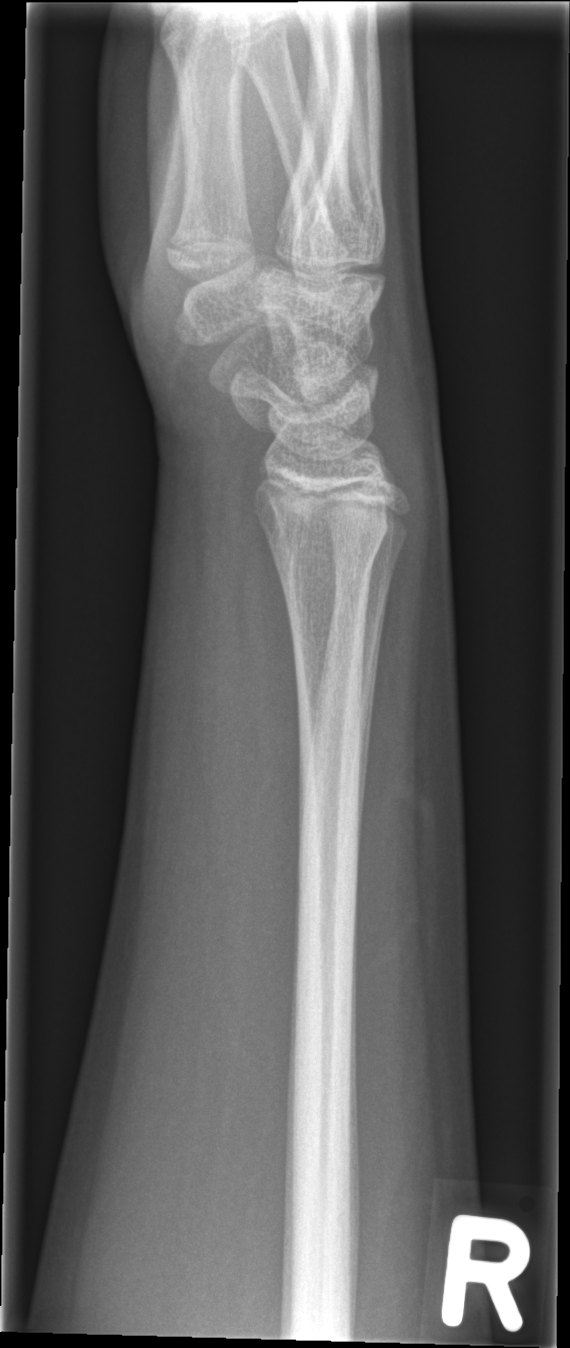
Rt plain radiograph of the wrist; lat projection; female, 11.7 yo.
AO/OTA: 23r-M/2.1
Fracture: 1 @ 262,508,393,578